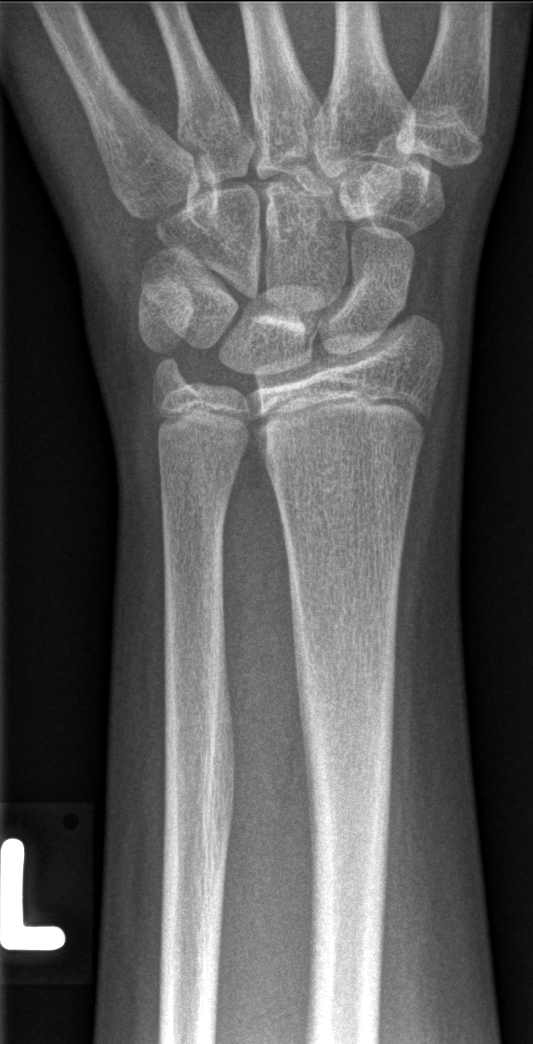
L wrist plain film, AP, presentation radiograph, detector: Siemens, image width 76.8 mm:
Bone fracture: none labeled